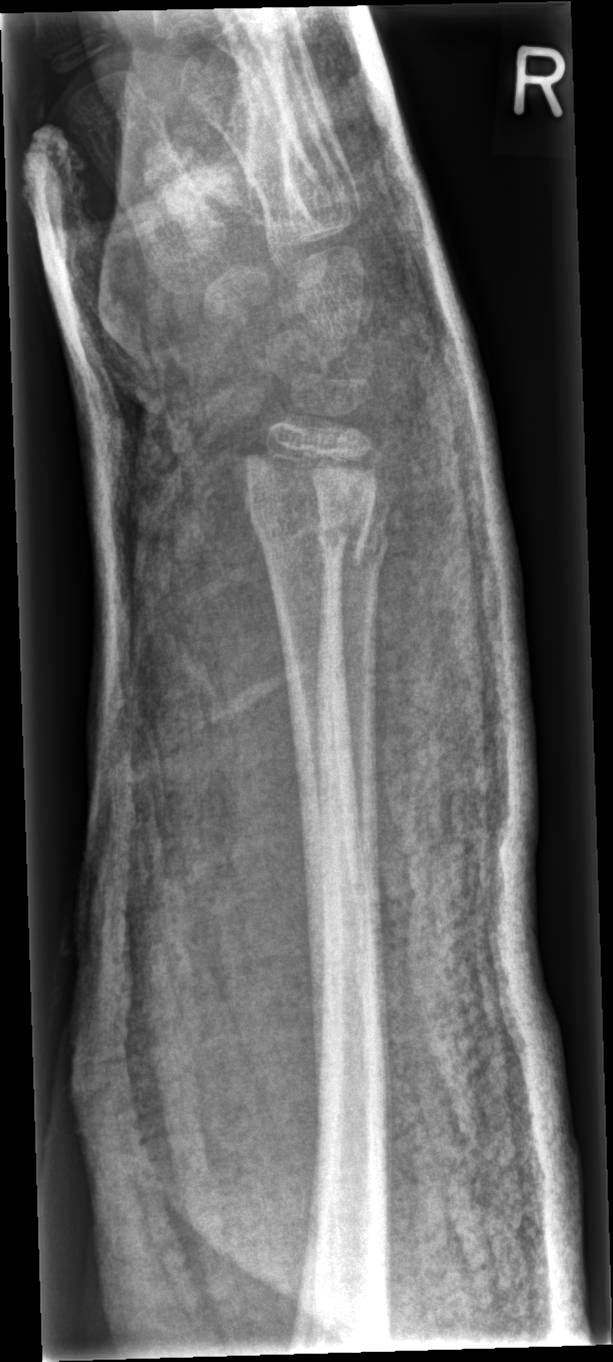

R plain radiograph of the wrist, lateral projection, 7.8y M, follow-up study, cast present
Fx: (251, 490, 373, 567); (309, 500, 398, 564).